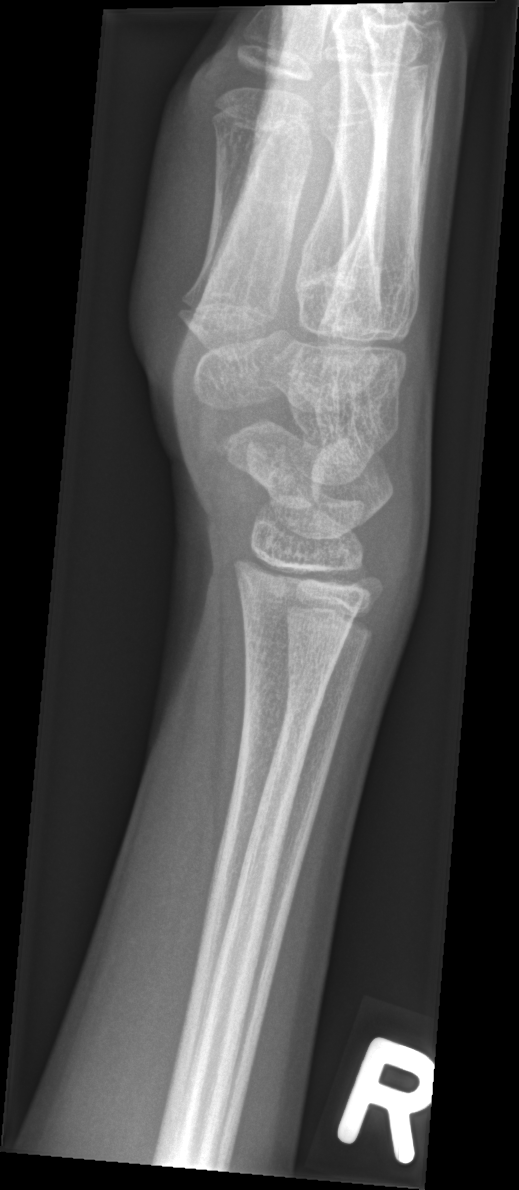 Lateral view · right wrist pediatric wrist radiograph · 11.5-year-old male · initial study · detector: Siemens · image width 74.7 mm:
Q: Fracture present?
A: No fracture labeled